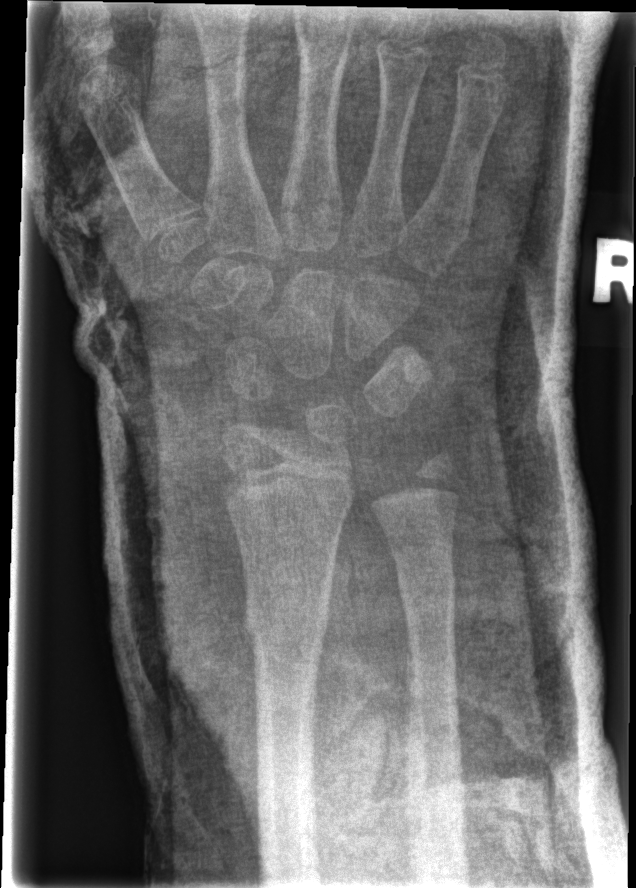 R plain radiograph of the wrist | PA | subsequent exam | detector: Siemens
Fx = 241 578 335 647 | 393 560 460 607